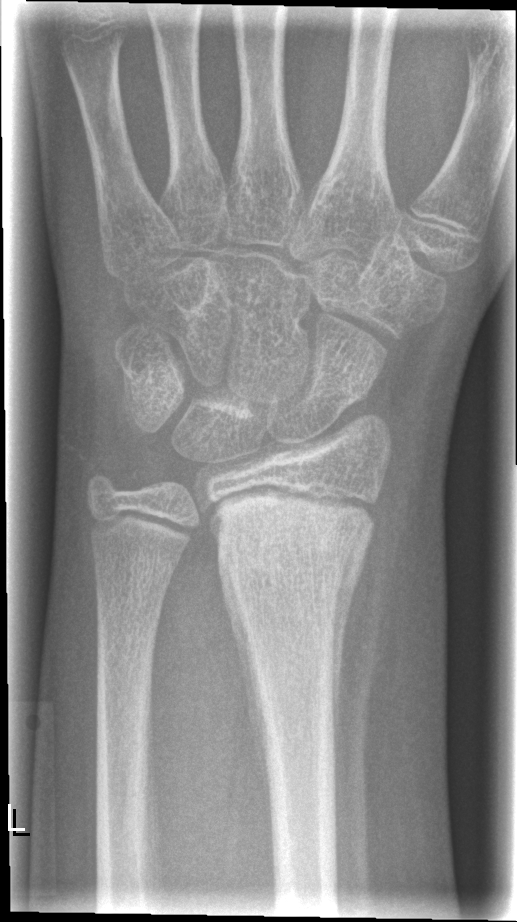 Left wrist XR · PA view · acquired on Siemens —
- Pixel coordinates, top-left origin, xyxy.
- Reduced bone mineral density.
- AO/OTA classification: 23r-M/3.1.
- Bone fracture: 214 508 378 601.
- Two periosteal reaction at 218 557 271 846 | 332 543 372 777.